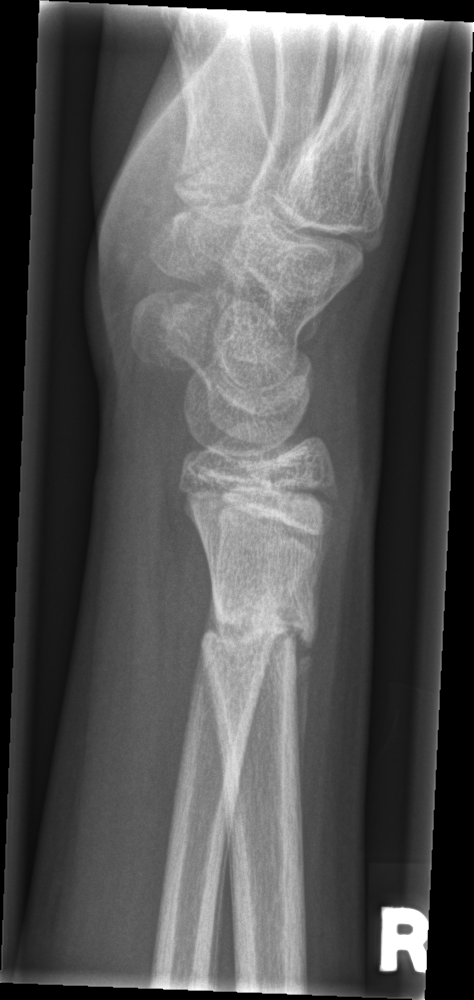 Lateral; Rt plain radiograph of the wrist; 14.4y M
FINDINGS — (pixel coordinates, top-left origin, xyxy) Periosteal new bone — [x1=293, y1=631, x2=315, y2=796]. AO/OTA classification: 23r-M/3.1; 23u-E/7. Osteopenia. Bone fracture identified at [x1=196, y1=585, x2=321, y2=678].